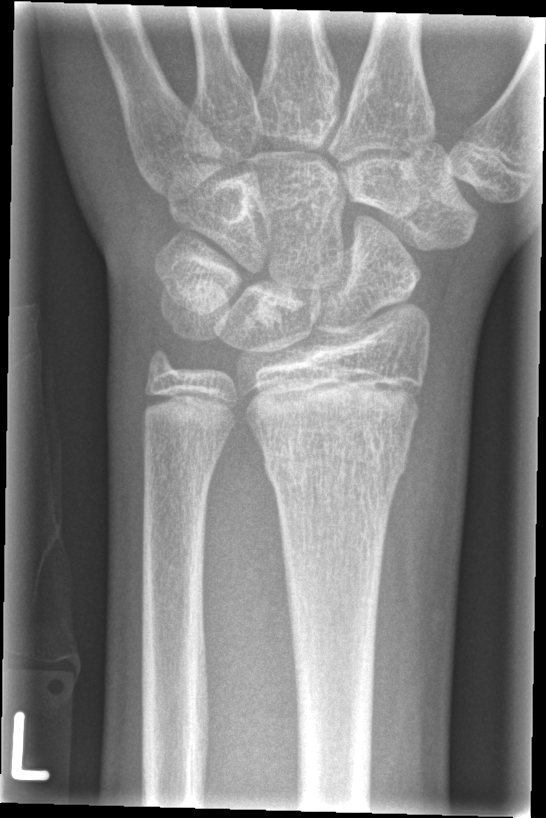
Left wrist plain film · posteroanterior · pediatric patient (female, age 11.4) —
FINDINGS: Fracture — [260, 421, 411, 497]. AO/OTA classification: 23r-M/2.1.